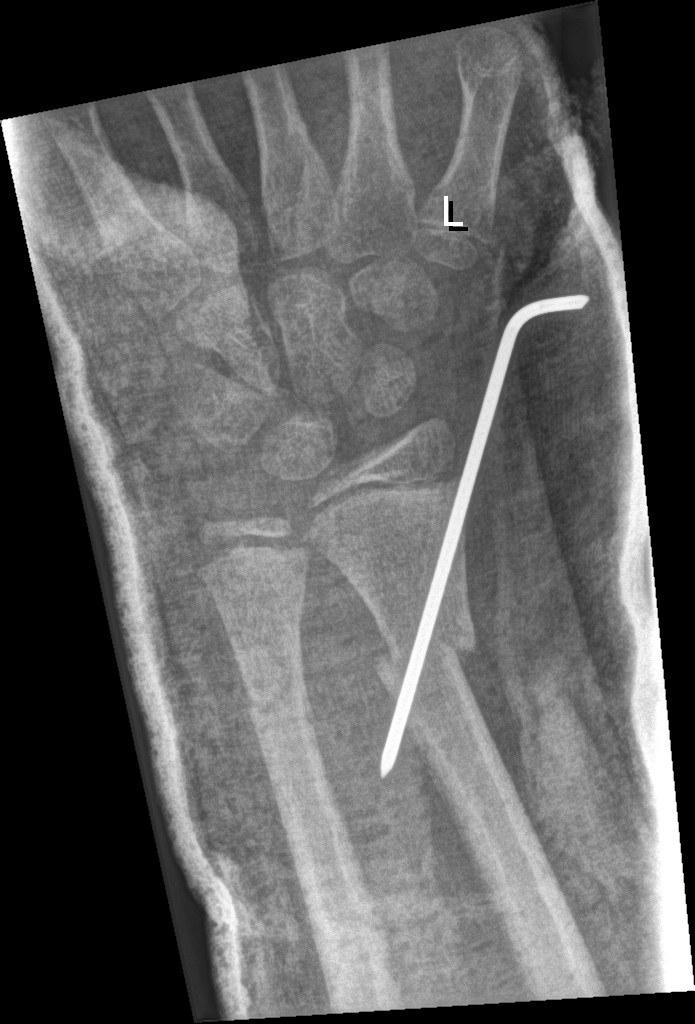
Left wrist XR; frontal; in cast; 695 x 1024 px —
(boxes as x1,y1,x2,y2 (top-left / bottom-right, pixel units))
AO/OTA = 23-M/3.1
Hardware = <381,295>-<590,779>
Fracture = 2 @ <367,617>-<479,684>, <242,651>-<312,727>